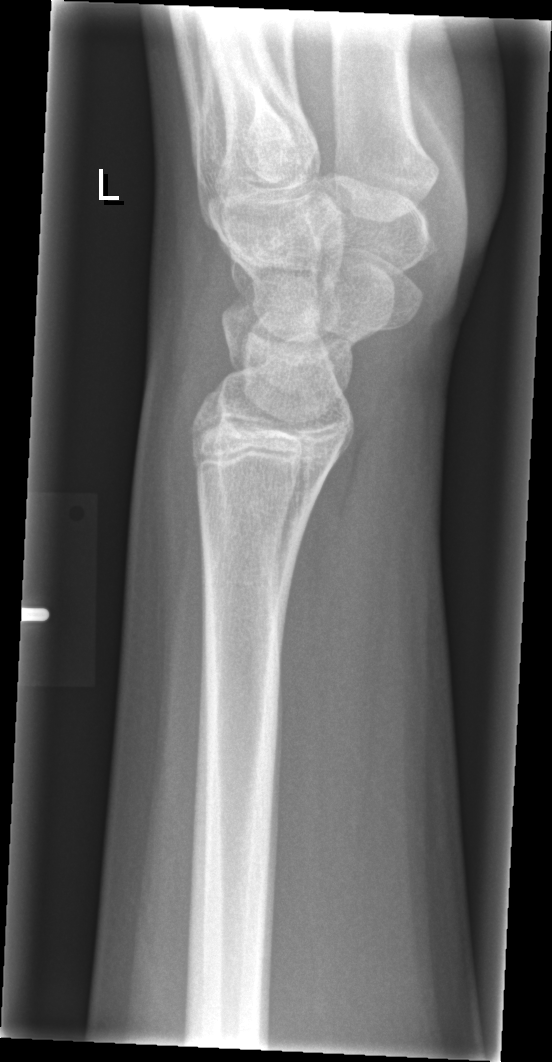

Lat projection; left wrist X-ray; index exam; image size 552x1062.
No Fx annotated.